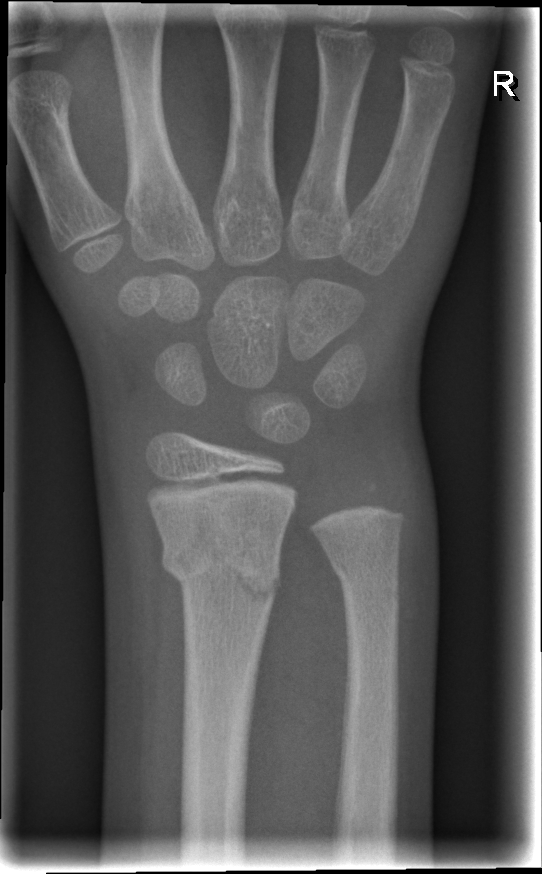 AP, Rt wrist X-ray.
(coordinates are [x1, y1, x2, y2] in image pixels)
Fracture = 2 @ 158 522 285 613; 328 547 404 599